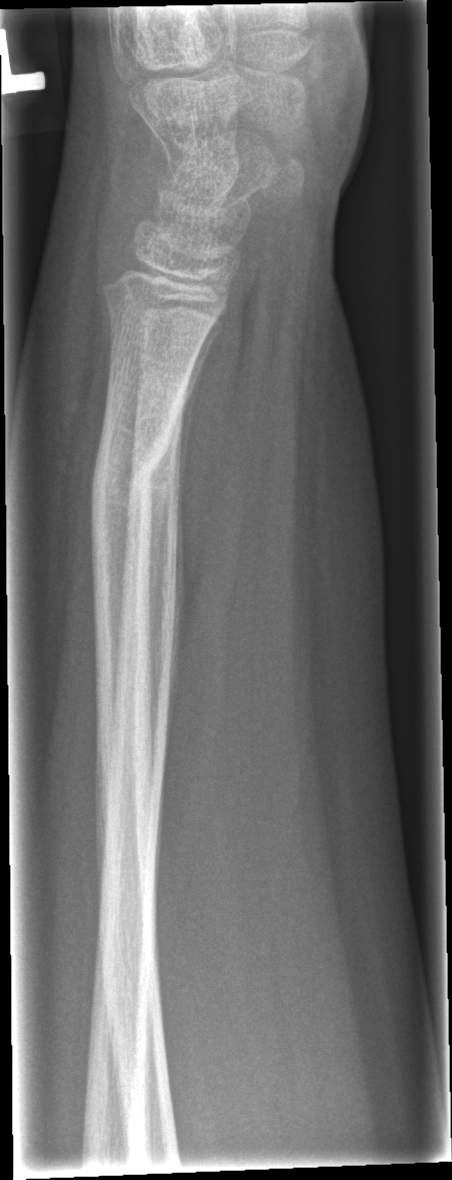

Left wrist pediatric wrist radiograph · lat · age 8.7 y, girl:
FINDINGS: AO/OTA classification: 23-M/2.1. One fracture at [x1=86, y1=428, x2=171, y2=512]. Reduced bone mineral density.